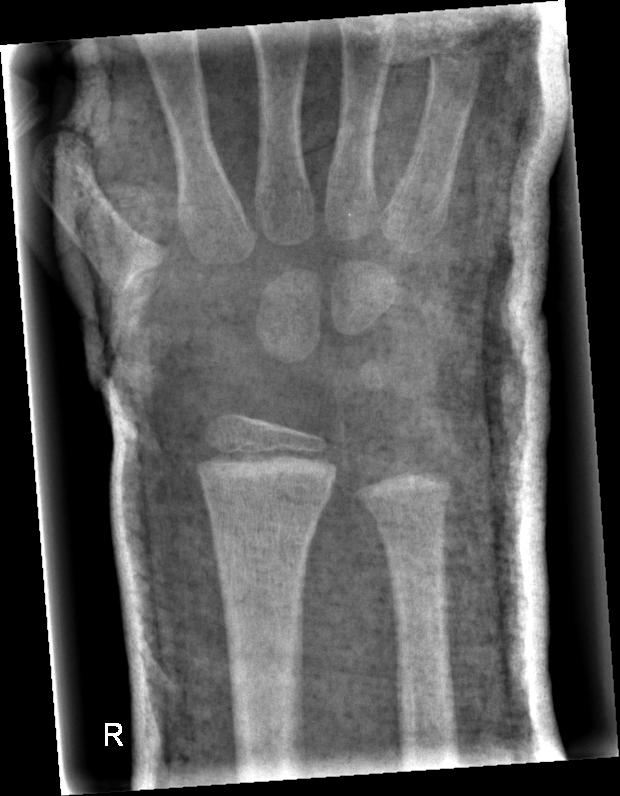
R wrist XR | AP | pediatric patient (male, age 5.8) | cast in situ:
  # bounding boxes in image-pixel xyxy
  ao: 23r-M/2.1
  fracture: 1 @ 213 511 323 621